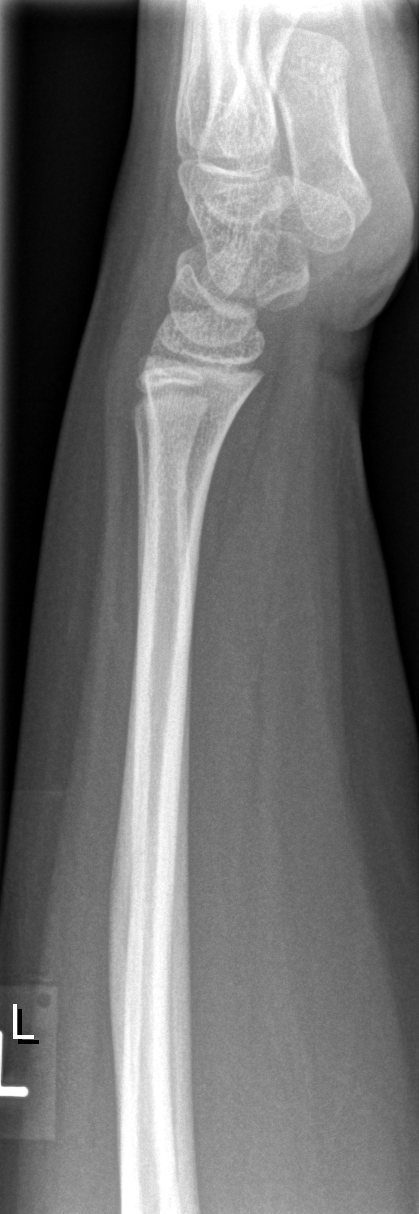
Lat; left wrist plain film; girl, 10 yo; index exam —
FINDINGS: Fracture: none labeled.